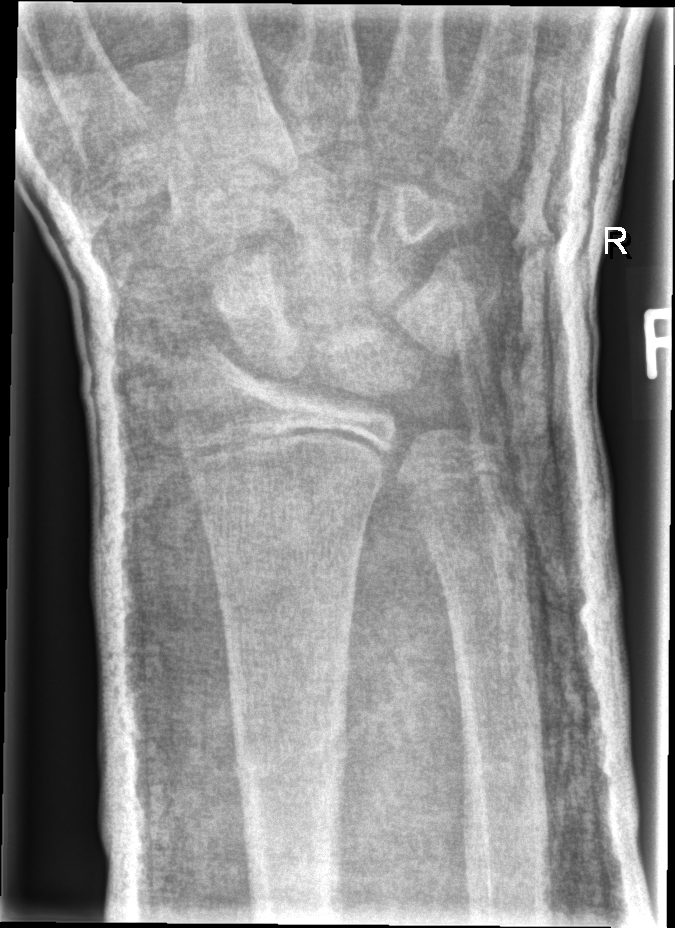

Right wrist plain film · AP view · pediatric patient (male, age 13.6) · in cast · 97.2 mm image width —
(coordinates are [x1, y1, x2, y2] in image pixels)
Fx: 1 @ 226,734,352,797
AO/OTA: 22r-D/4.1; 23u-E/7